Lat; right wrist plain film: 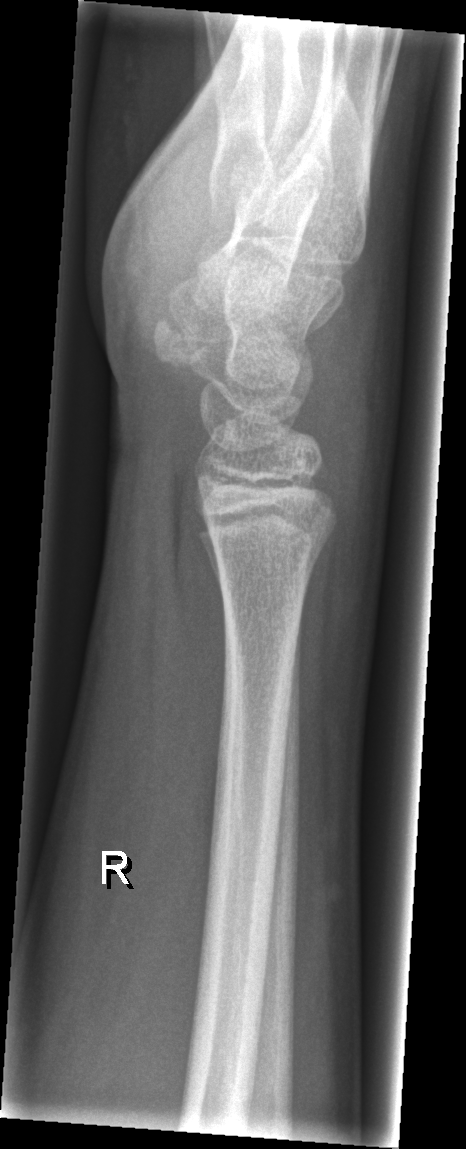
# pixel coordinates, top-left origin, xyxy
fracture: <203,485>-<344,592>
ao: 23r-M/2.1
softtissue: <308,252>-<398,529>